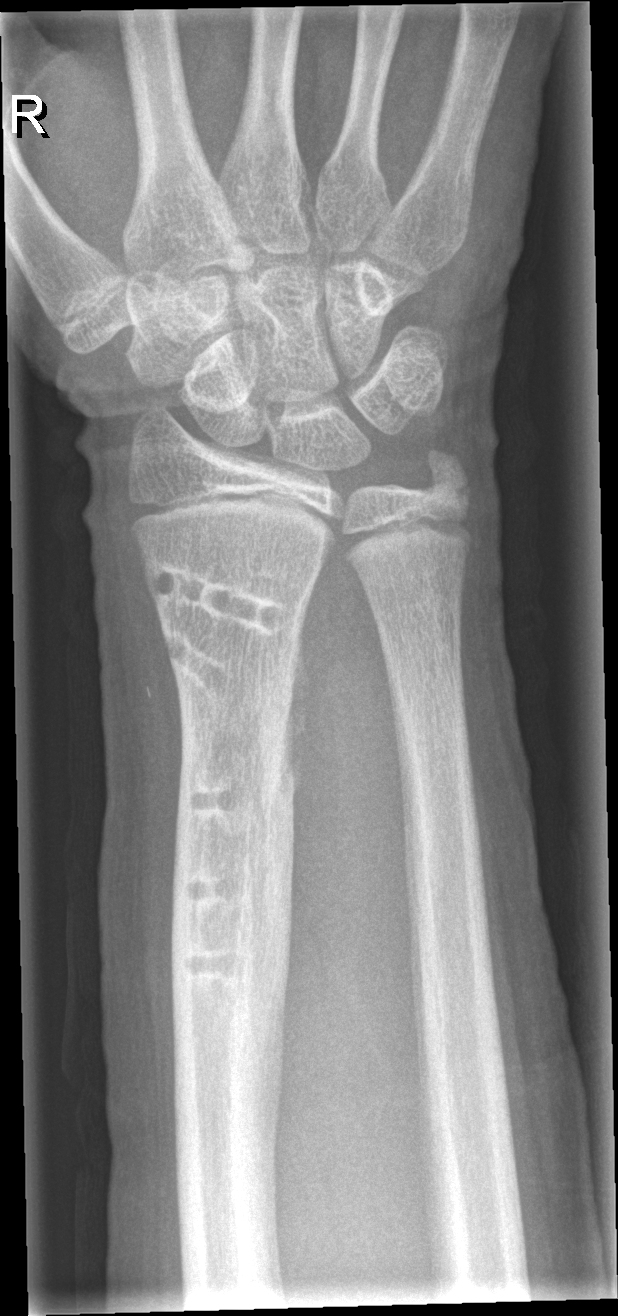
Frontal view · right plain radiograph of the wrist · 618x1316
(bounding boxes in image-pixel xyxy)
Q: Fracture present?
A: Bone fracture identified at [x1=411, y1=445, x2=477, y2=517]
Q: Any bone anomaly?
A: Bone anomalies — [x1=168, y1=641, x2=312, y2=1065]; [x1=137, y1=554, x2=310, y2=644]; [x1=159, y1=626, x2=245, y2=703]; [x1=174, y1=864, x2=269, y2=921]; [x1=175, y1=938, x2=266, y2=993]; [x1=178, y1=764, x2=250, y2=829]